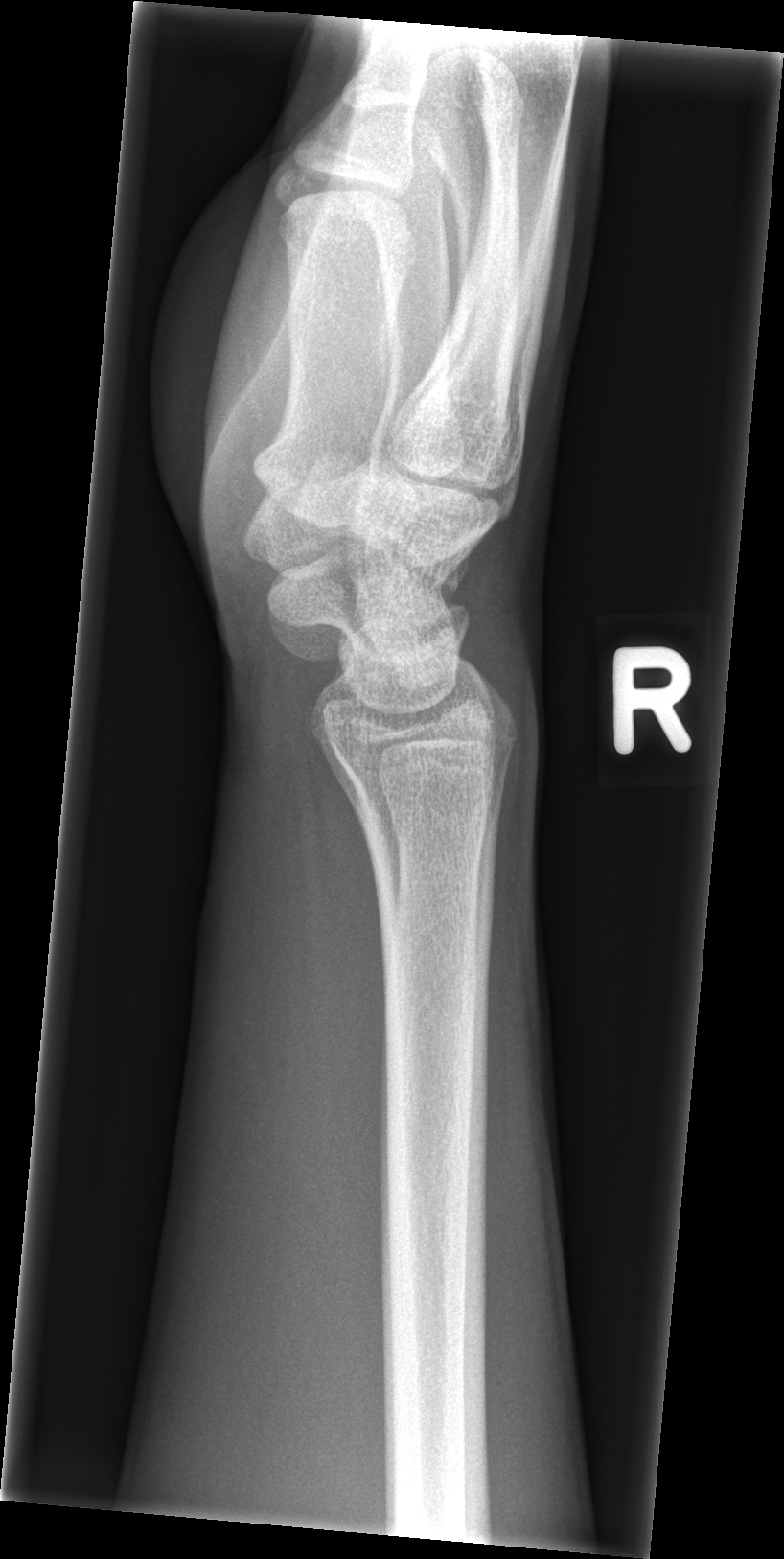

Rt wrist XR · lateral projection · age 18.5 y, boy · 784 by 1559 pixels
Findings: No fracture bounding box.